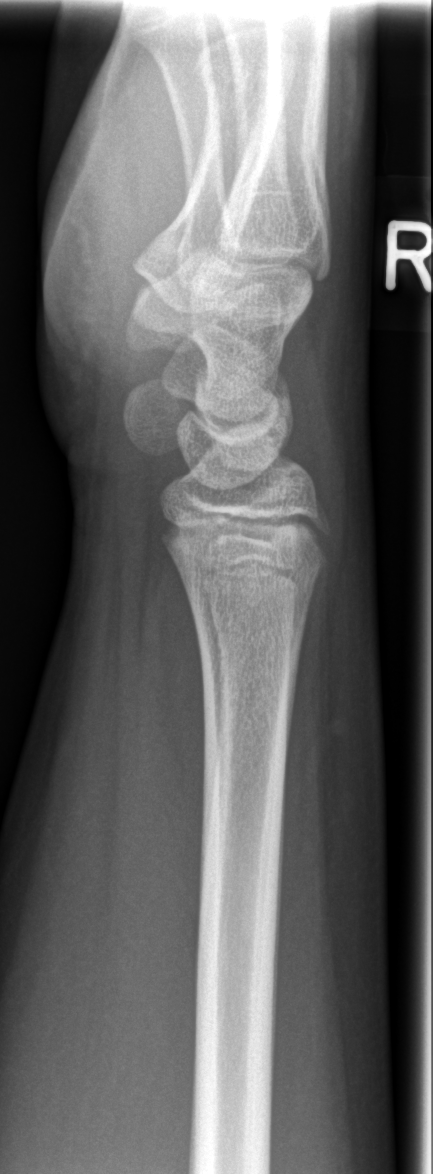

Right wrist plain film; lateral; 14.8-year-old male; presentation radiograph; 433 by 1174 pixels:
  fracture: none labeled